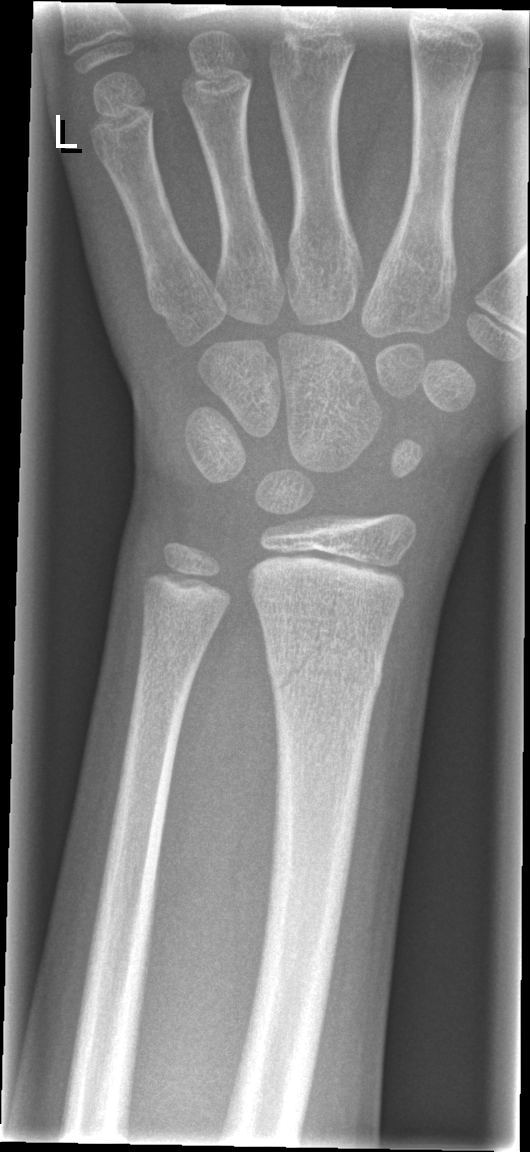
Lt plain radiograph of the wrist | PA/AP view | 9.9y M
Bone fracture — (left=261, top=637, right=388, bottom=703).